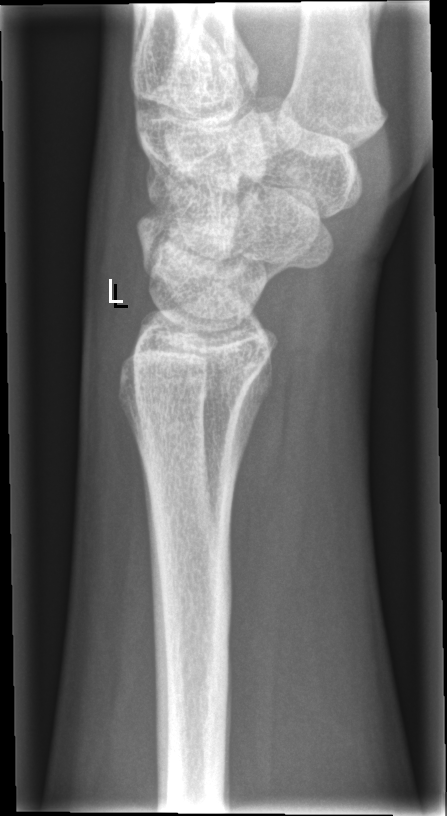 Lt wrist plain film, lat projection, pediatric patient (female, age 16.7), detector: Siemens, 64.4 mm image width —
• AO code 23r-M/2.1.
• Bone fracture — bbox(136, 423, 241, 563).